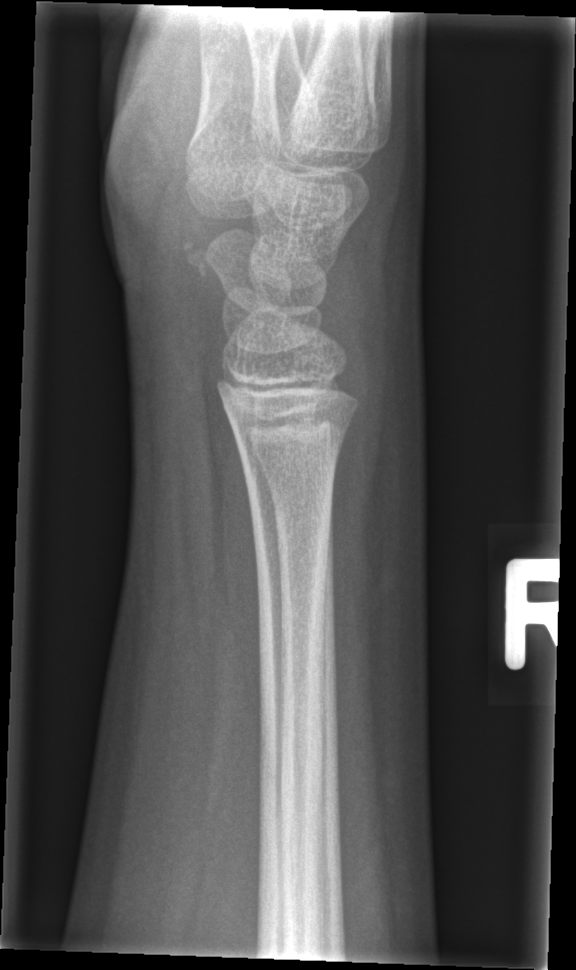

Right wrist plain film | lat | age 9.8 y, male | equivocal findings.
AO code 23r-M/2.1. One bone fracture at <228,414>-<359,470>.